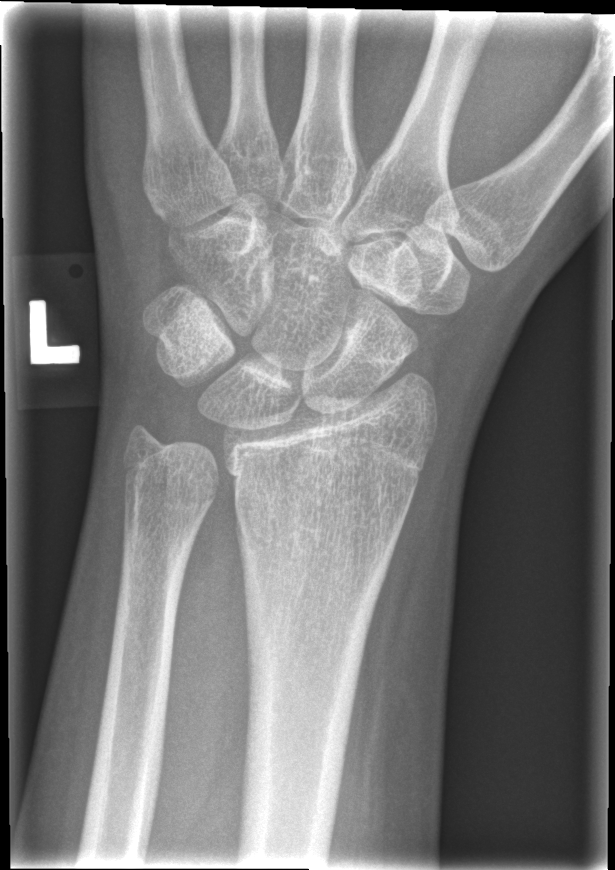

PA, left wrist X-ray, 14.9-year-old female, findings marked uncertain by the reading radiologist —
Fx: present but not clearly seen in this view.